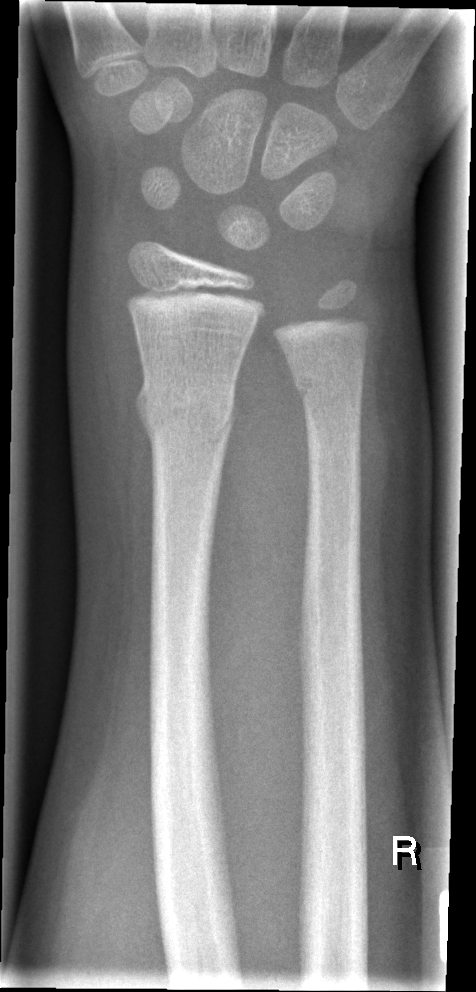 R plain radiograph of the wrist · PA/AP · 6.6-year-old female.
Fx identified at (132, 375, 235, 451), (286, 359, 368, 414).